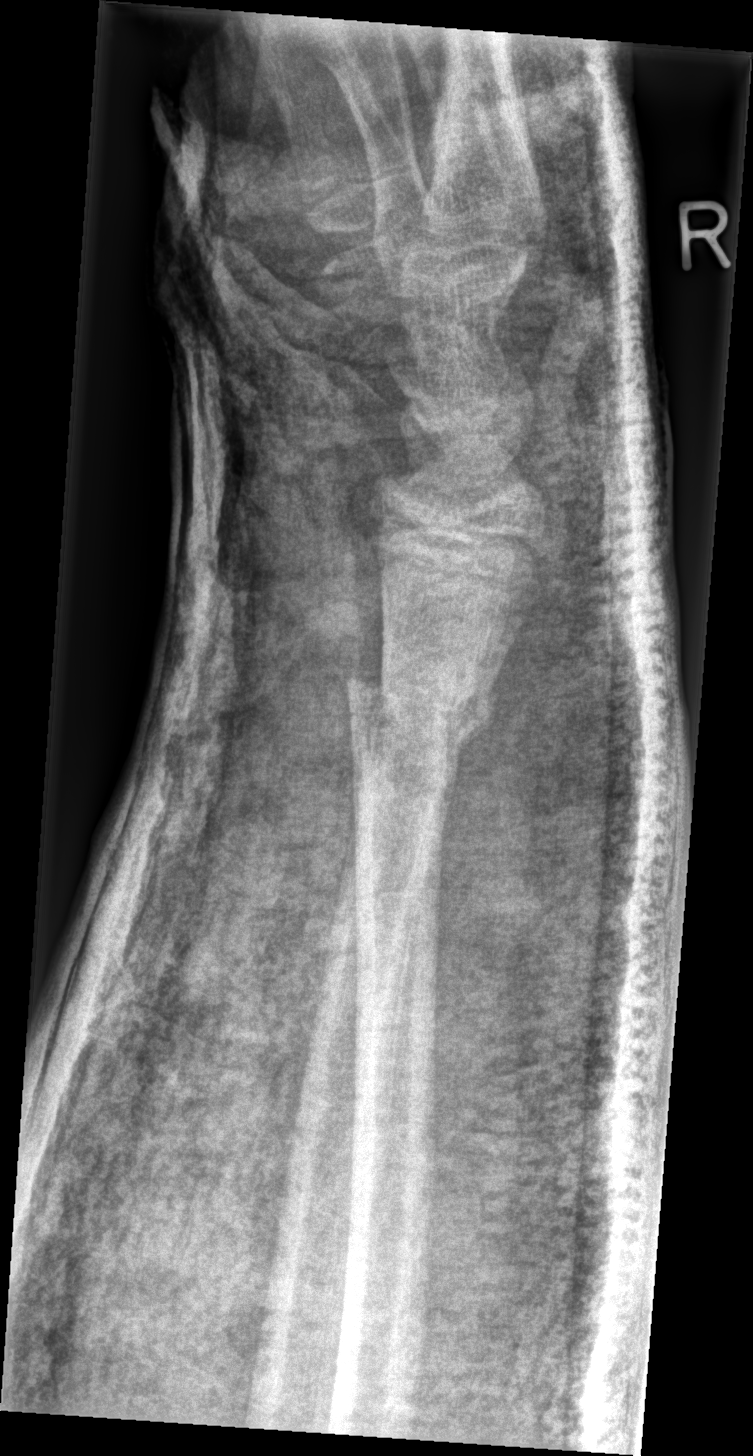
Right wrist radiograph · lat view · 13.3y M · subsequent exam · image width 108.4 mm —
(boxes as x1,y1,x2,y2 (top-left / bottom-right, pixel units))
AO/OTA = 23r-M/3.1; 23u-M/2.1; 23u-E/7
fracture = 341,660,505,760